Right pediatric wrist radiograph; lateral view; 4.8-year-old girl; Siemens; 284 x 704 px
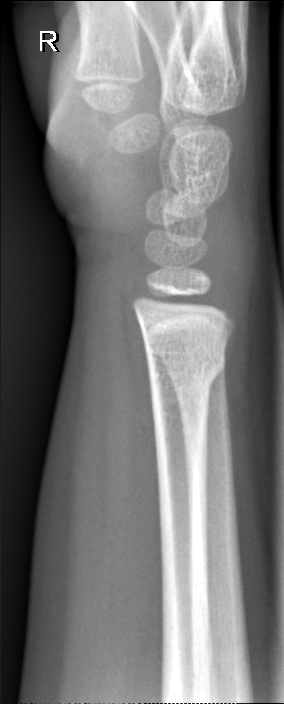 FINDINGS — Fracture: 143,341,228,390.